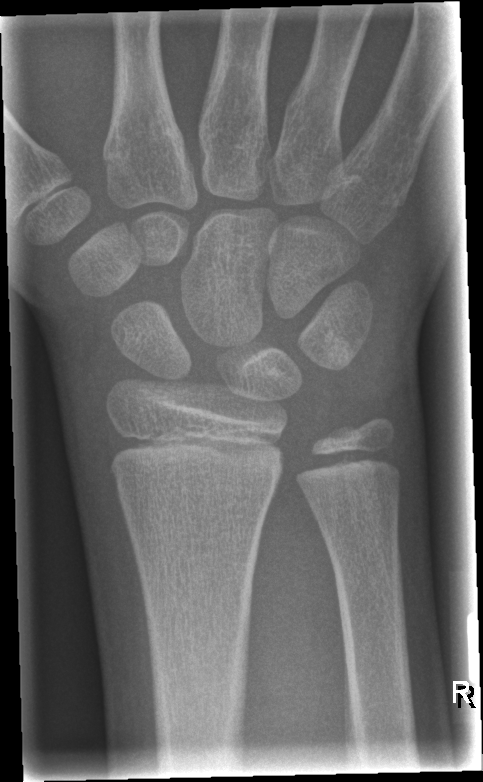 Right wrist X-ray | PA view | Siemens:
No fracture labeled.